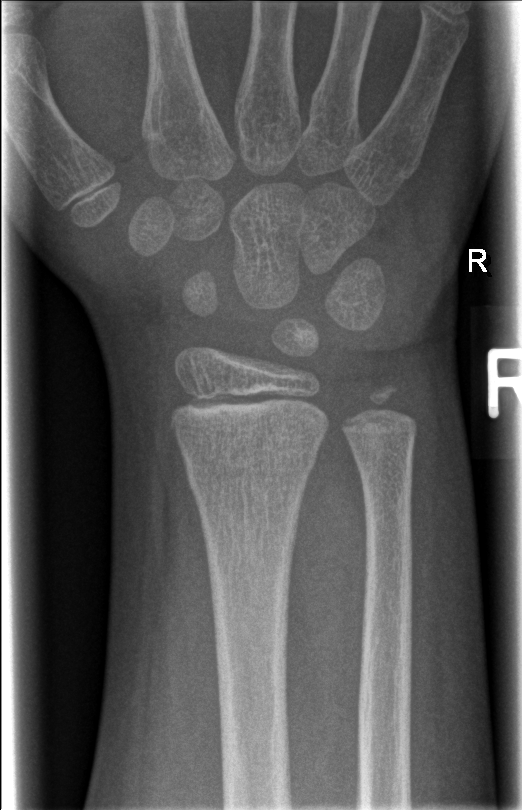
Posteroanterior · Rt wrist XR · 9-year-old boy.
* Pixel coordinates, top-left origin, xyxy.
* One fracture at [178, 438, 321, 503].